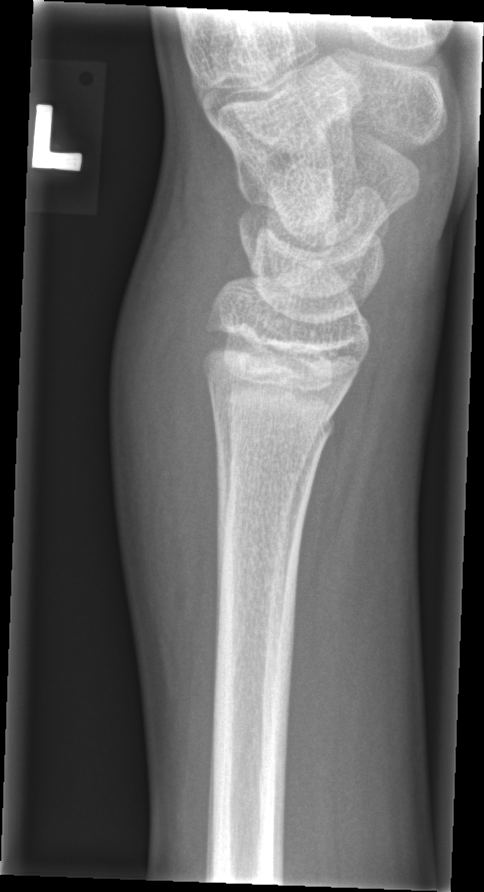
Left wrist radiograph; lateral view; diagnosis uncertain; acquired on Siemens; 484x892 —
fracture = none labeled
soft-tissue finding = 1 @ (left=114, top=151, right=233, bottom=734)